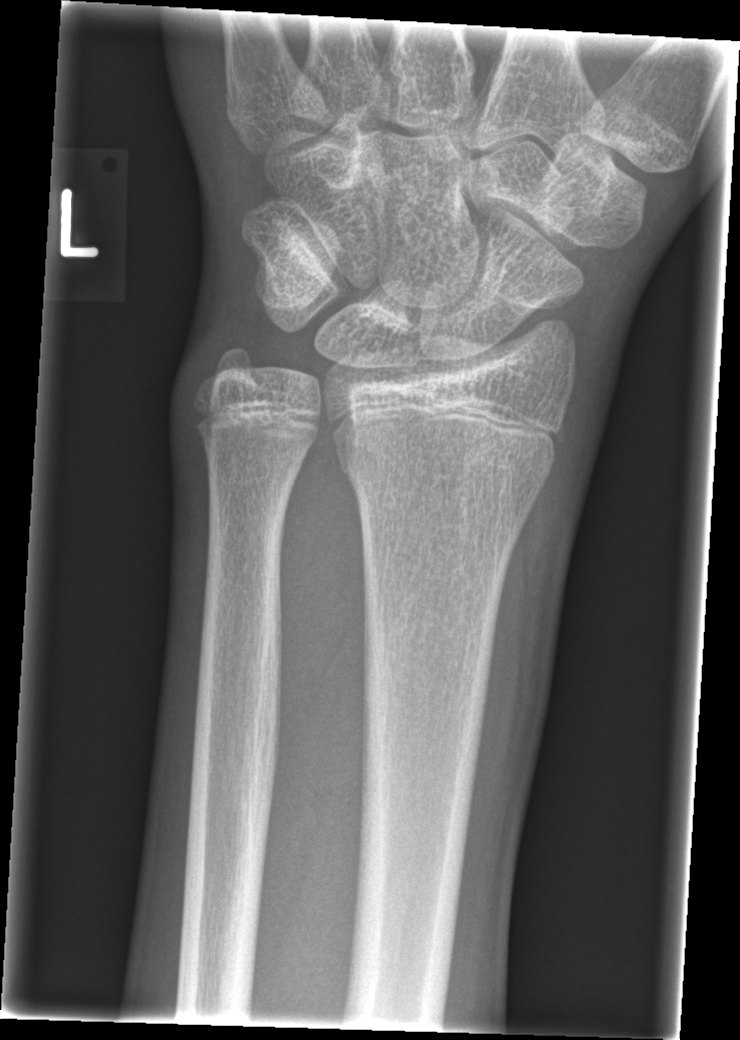
Left wrist plain film · PA projection:
bone fracture = none labeled
soft-tissue finding = [x1=449, y1=523, x2=549, y2=932]